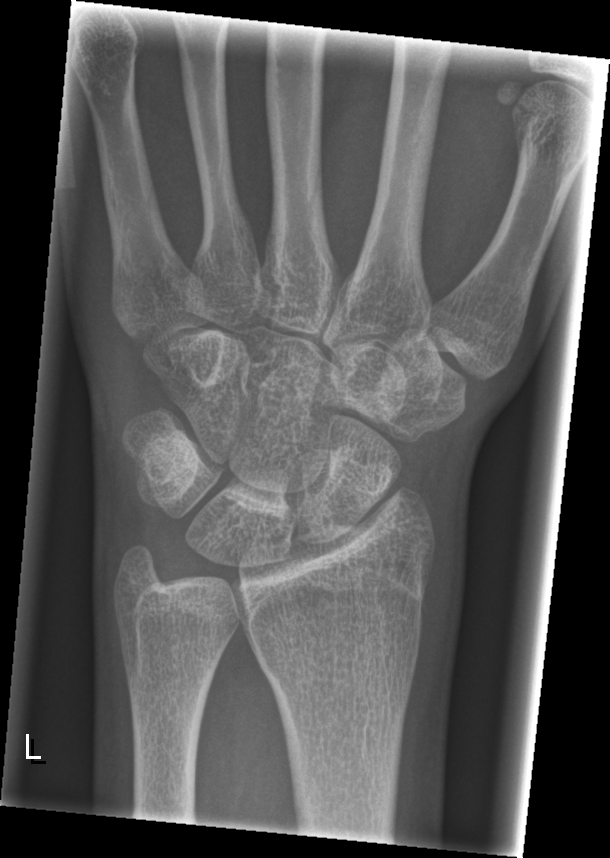 L plain radiograph of the wrist, presentation radiograph, 610 by 858 pixels —
• Fracture: none labeled.